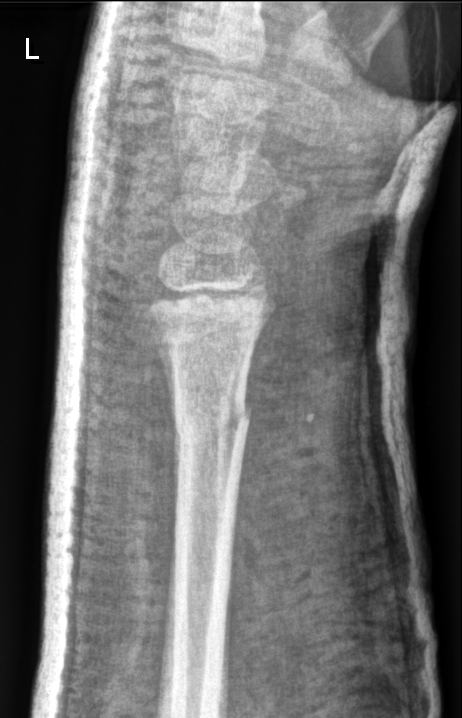 Lateral view | Lt wrist plain film | pediatric patient (boy, age 9.3) | cast present.
(coordinates are [x1, y1, x2, y2] in image pixels)
Fx: (167, 387, 254, 448)
AO code: 23r-M/3.1